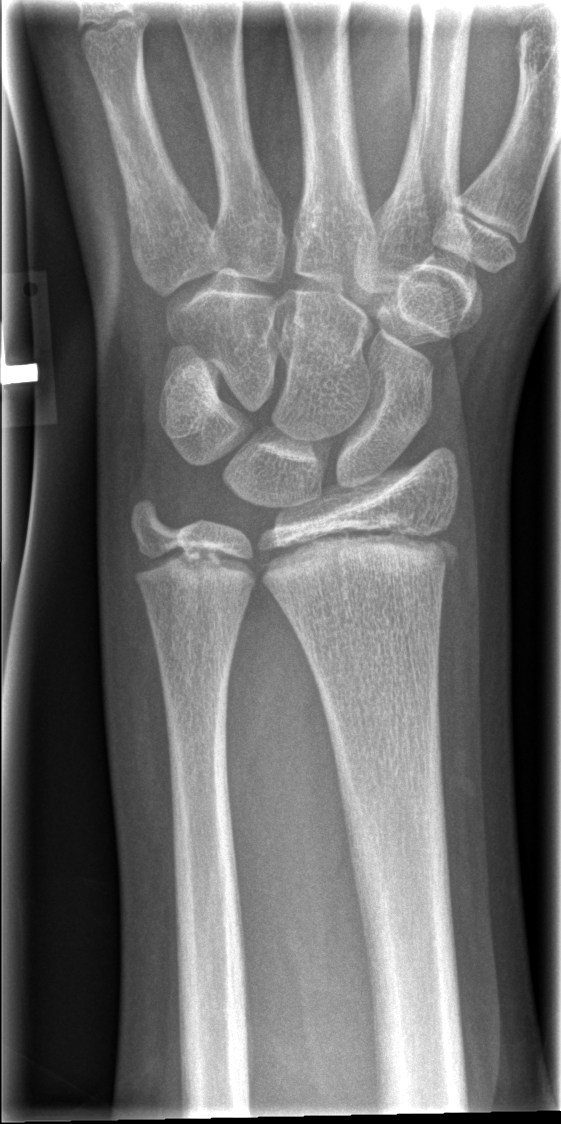
PA/AP | left wrist XR | follow-up study:
Bounding boxes in image-pixel xyxy.
One Fx at [x1=259, y1=525, x2=461, y2=586].
AO code 23r-E/2.1.
Periosteal new bone — [x1=438, y1=543, x2=460, y2=575].